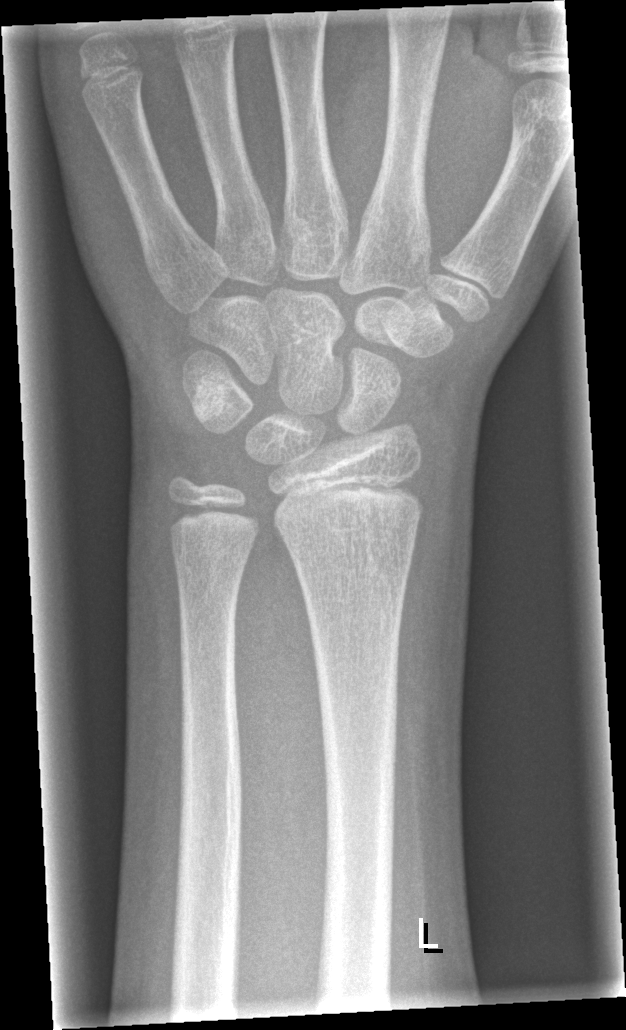
Posteroanterior projection | L wrist X-ray | acquired on Siemens.
Fx = none labeled